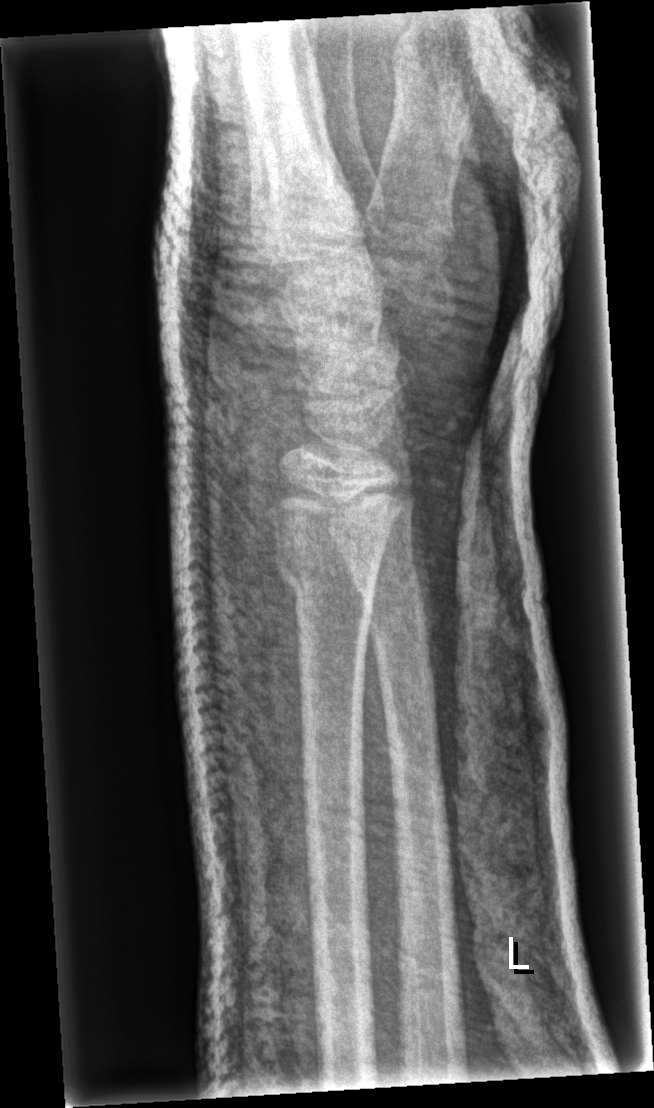 Lt wrist radiograph, lat view, cast in situ.
- Coordinates are [x1, y1, x2, y2] in image pixels.
- Fx: 272 541 381 634.